Right wrist plain radiograph of the wrist | lateral projection | 6.1y M | in cast | acquired on Siemens. 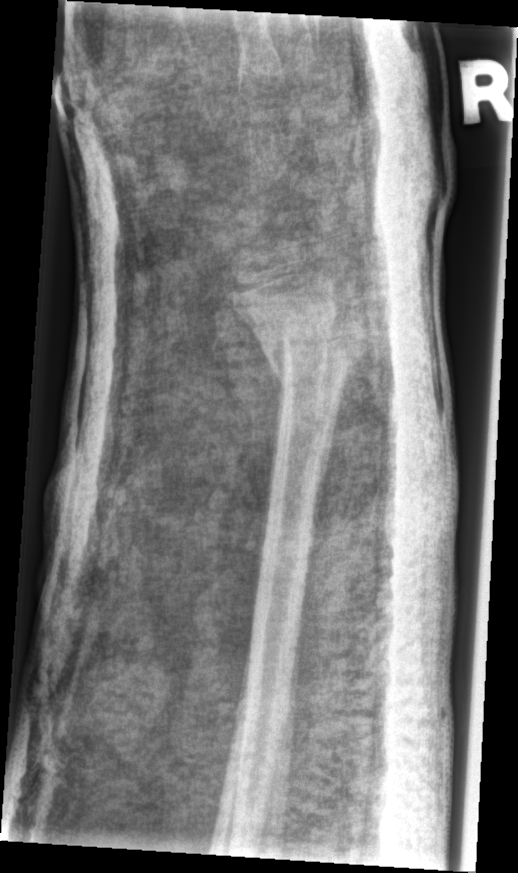 fracture: 251 295 366 386